Lt pediatric wrist radiograph | lateral projection | follow-up study:

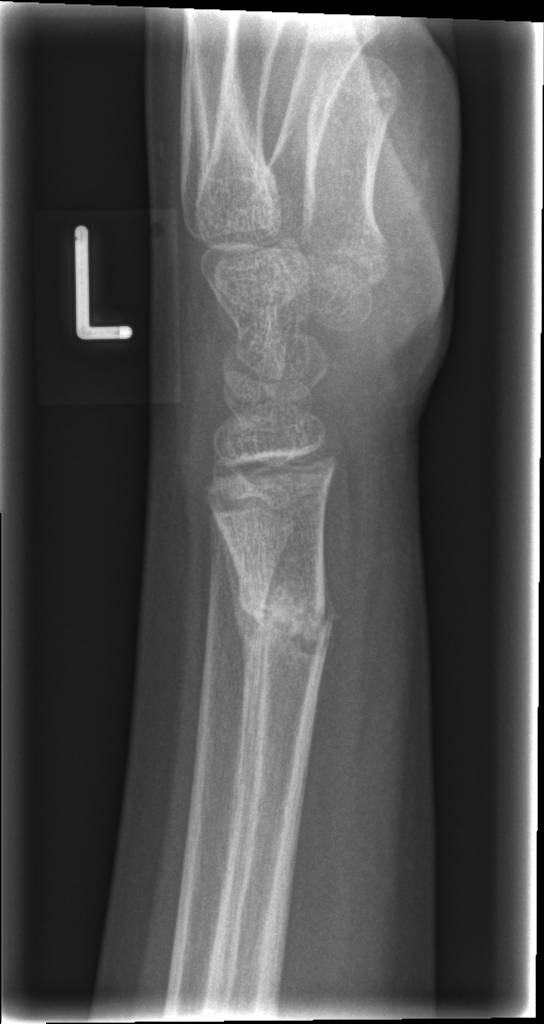

(bounding boxes in image-pixel xyxy)
fracture = (235, 566, 340, 666)
AO code = 23r-M/3.1; 23u-M/2.1
osteopenia = present
periosteal new bone = 2 @ (213, 509, 255, 700) (321, 545, 343, 680)